AP projection · right wrist plain radiograph of the wrist · 16.1y F · Siemens.
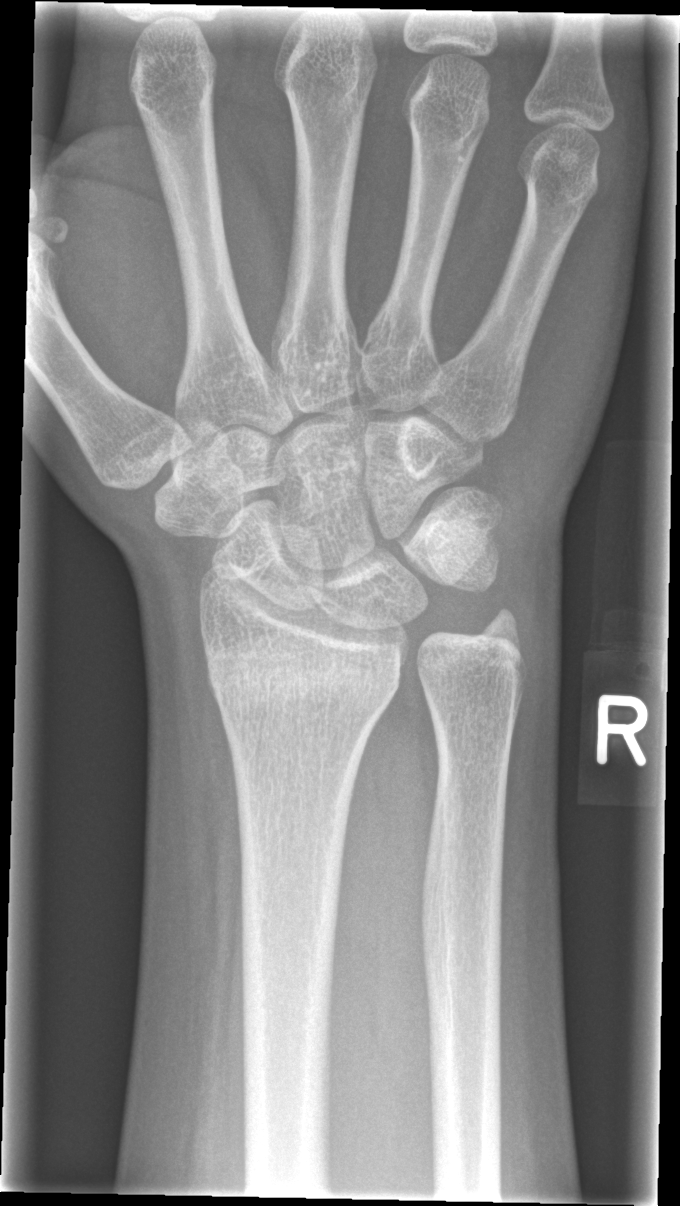

One Fx at (left=203, top=632, right=409, bottom=712).